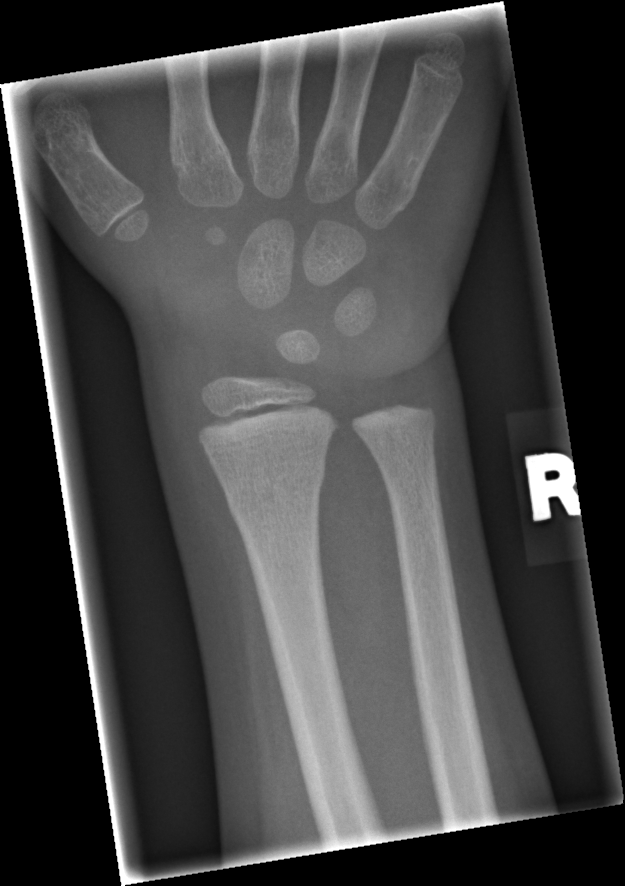
Rt wrist XR; posteroanterior projection; 4.6y M
Bone fracture identified at (222, 459, 329, 525).